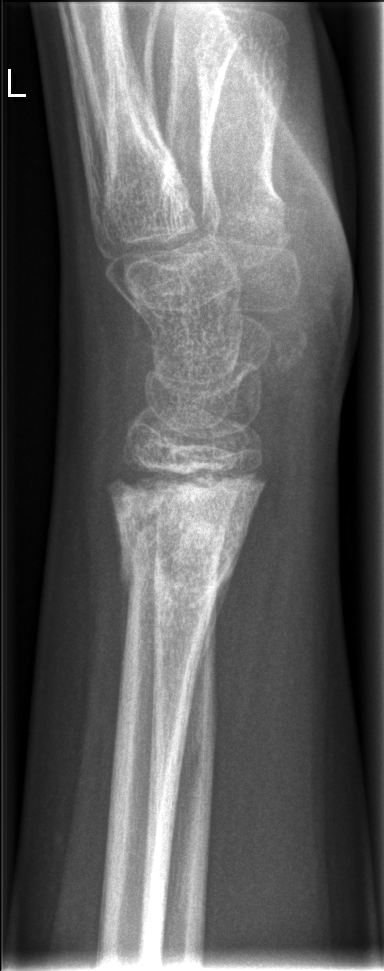 Lat view, left wrist plain radiograph of the wrist, boy, 11.7 yo, detector: Siemens, 384 by 971 pixels —
Fx = 1 @ 107 459 269 601
AO classification = 23r-E/2.1; 23u-M/2.1
Osteopenia = present